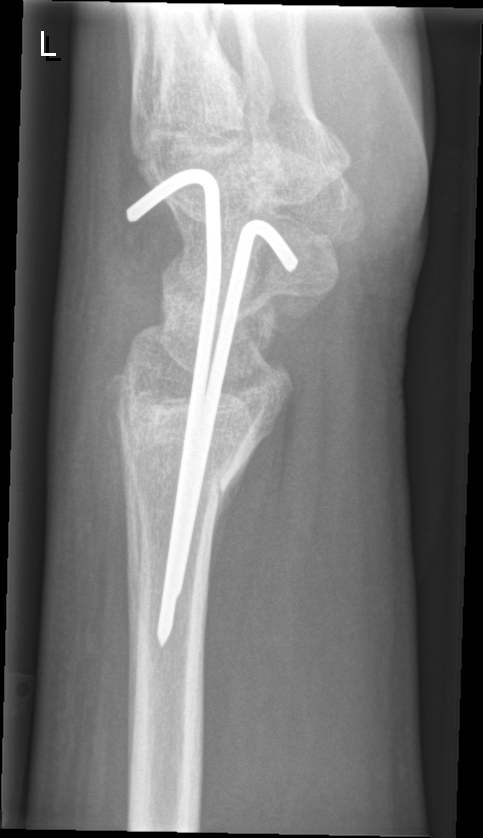
L plain radiograph of the wrist | lateral projection | image size 483x838.
• Coordinates are [x1, y1, x2, y2] in image pixels.
• Reduced bone mineral density.
• AO/OTA classification: 23r-M/3.1.
• Fracture — [x1=101, y1=376, x2=262, y2=503].
• Hardware: [x1=127, y1=171, x2=298, y2=649].